AP view; right wrist radiograph; 12.8y M; initial study:
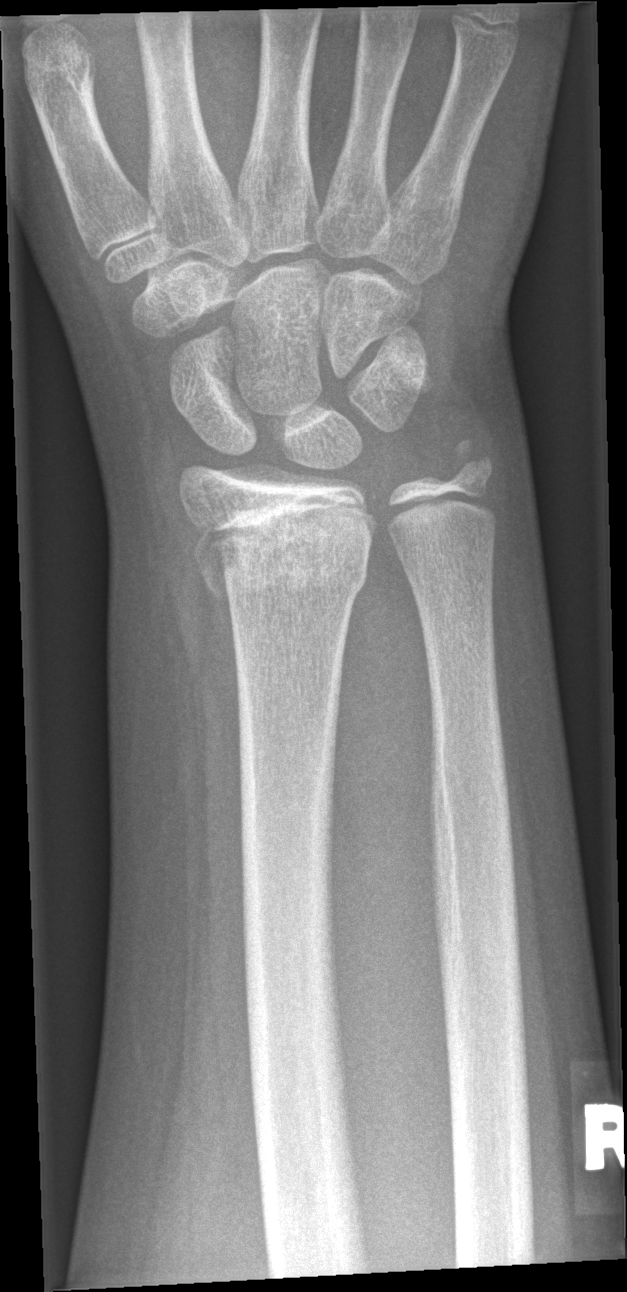   fracture: [x1=196, y1=496, x2=372, y2=608] [x1=437, y1=429, x2=501, y2=496]